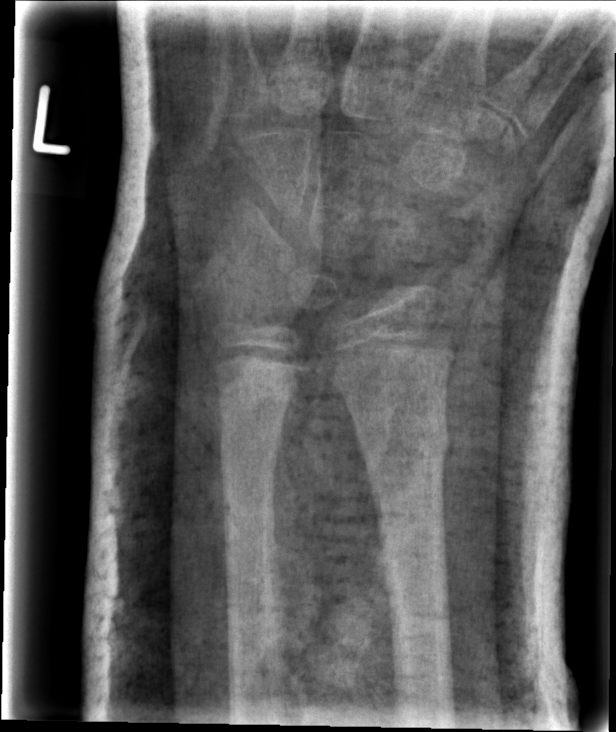 PA · left wrist radiograph · 7.8-year-old female · follow-up study · Siemens
Bounding boxes in image-pixel xyxy. Fx: (350, 404, 455, 470).